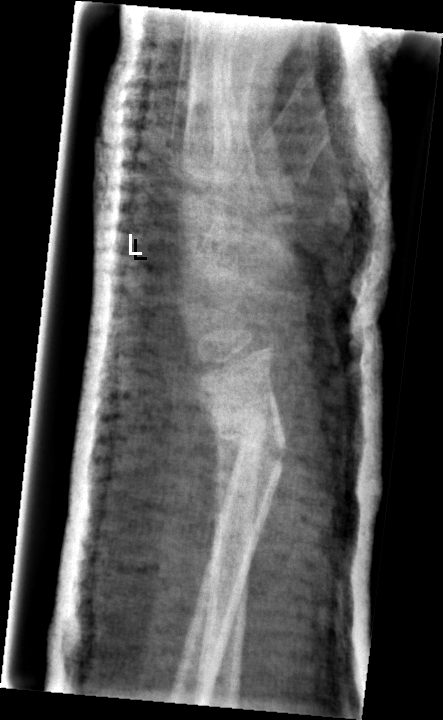 Lat | L pediatric wrist radiograph | girl, 3.8 yo | subsequent exam | cast in situ:
(coordinates are [x1, y1, x2, y2] in image pixels)
fracture: 209 406 292 478